Lateral · left wrist XR · age 9.8 y, boy · subsequent exam · imaged through cast.

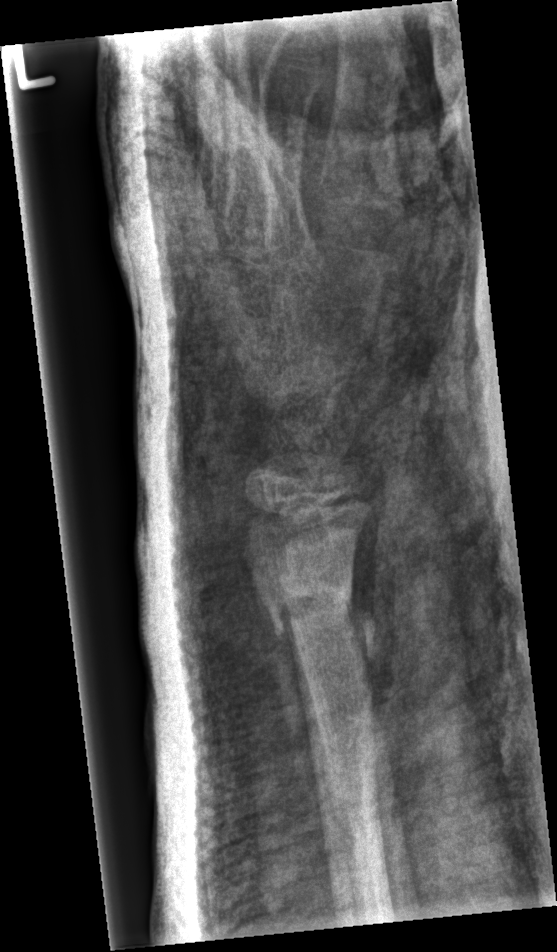
(coordinates are [x1, y1, x2, y2] in image pixels)
Fracture = (256, 569, 360, 645)